Right wrist radiograph · posteroanterior · pediatric patient (boy, age 9.9).

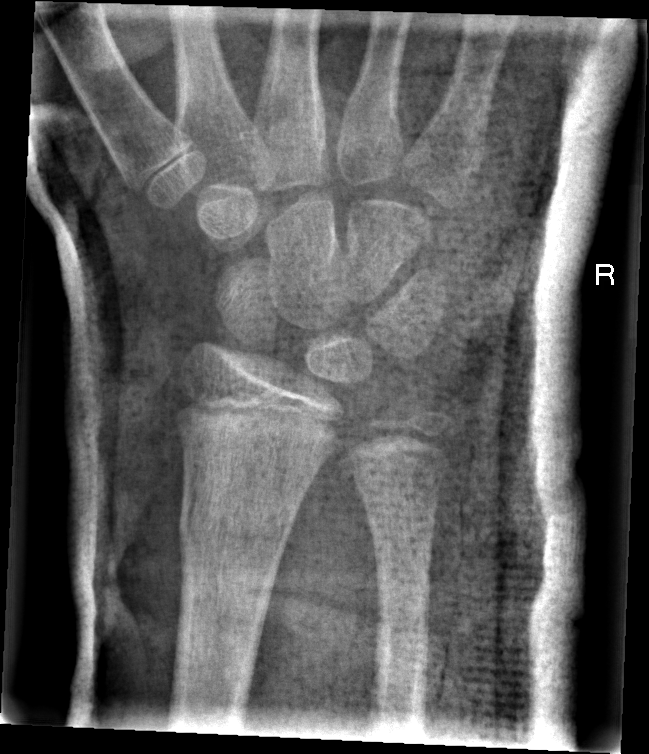 {
  "_coords": "pixel coordinates, top-left origin, xyxy",
  "fracture": "(left=176, top=495, right=299, bottom=564)",
  "ao": "23r-M/3.1"
}